Rt wrist plain film, lat, Siemens. 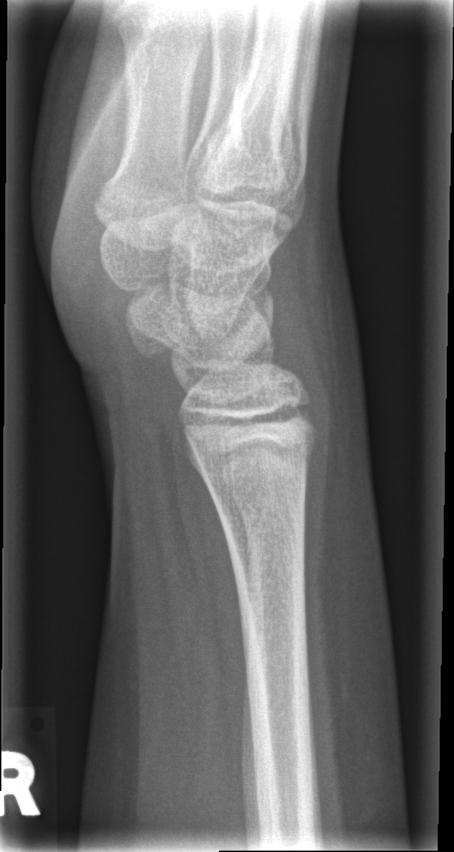
FINDINGS — No fracture labeled.